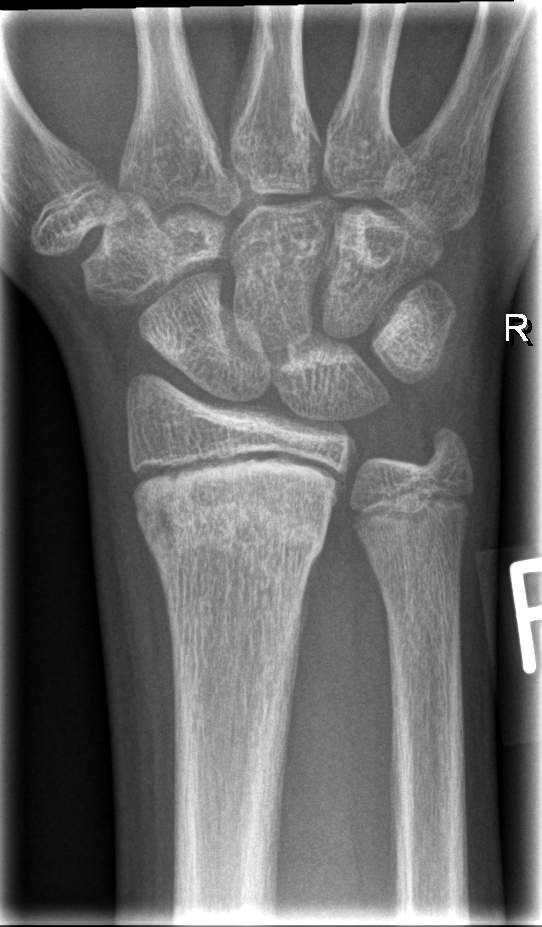

Right pediatric wrist radiograph | PA view:
{"_coords": "boxes as x1,y1,x2,y2 (top-left / bottom-right, pixel units)", "fracture": "<134,468>-<337,583>, <414,419>-<470,472>", "ao": "23r-M/3.1; 23u-E/7", "osteopenia": "present"}